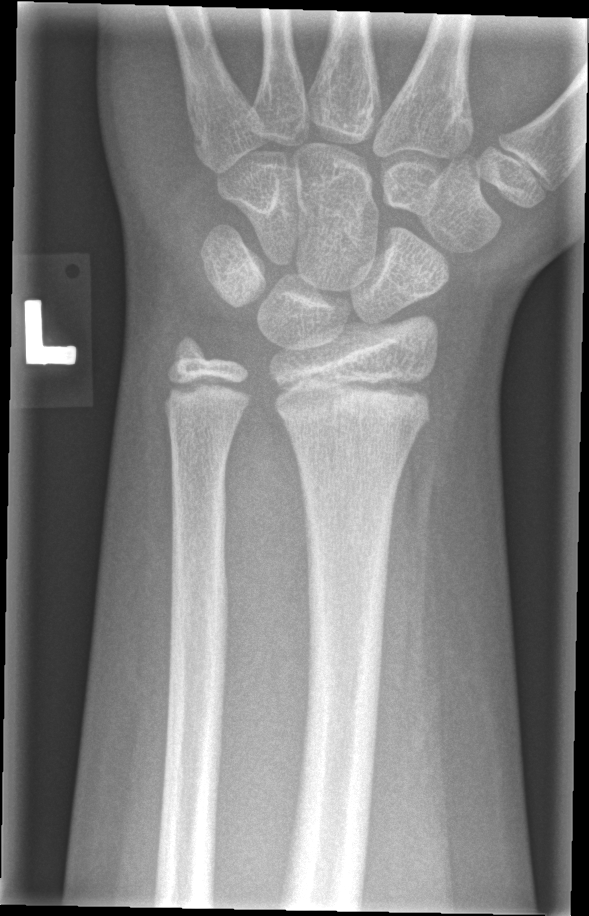

Left wrist plain film | frontal projection —
Fx: none labeled